Lat; right wrist plain film; subsequent exam.
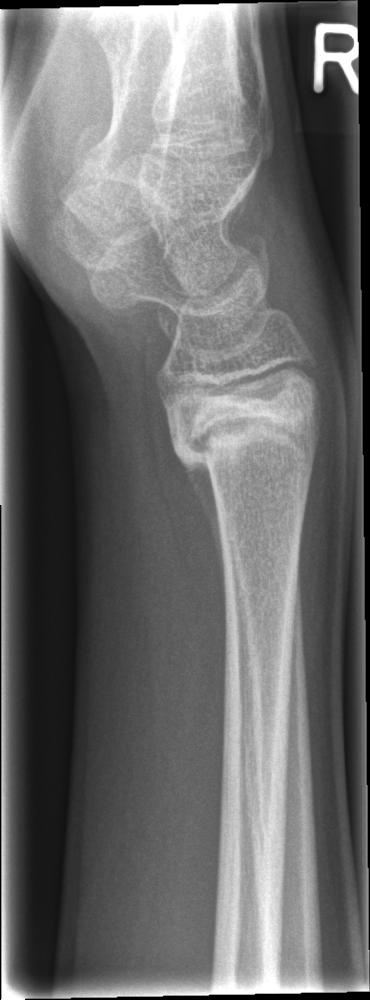

Fx: 160,357,329,476. Decreased bone density (osteopenia). One periosteal new bone at 179,455,225,578.